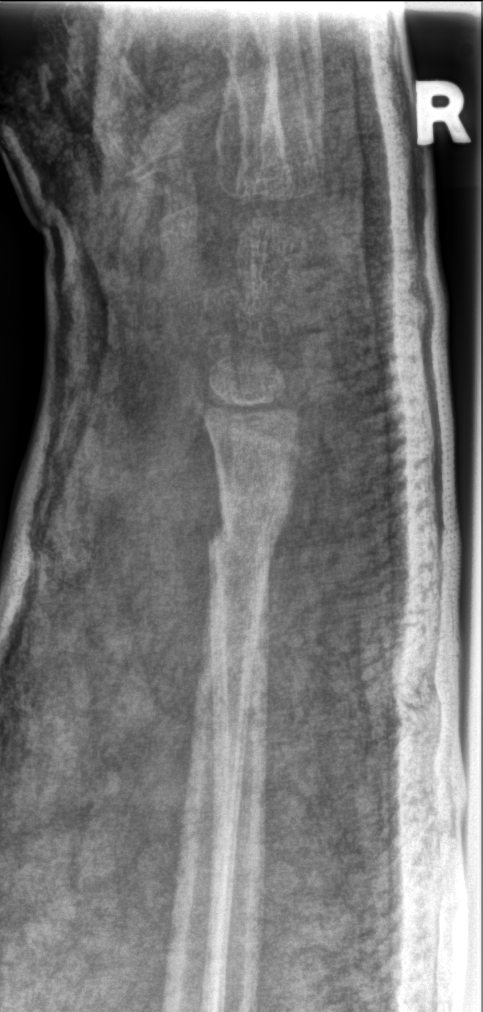

Right wrist pediatric wrist radiograph; lat view; subsequent exam; cast present; acquired on Siemens
Fracture — [x1=203, y1=514, x2=284, y2=573].
AO code 23r-M/3.1; 23u-M/2.1.